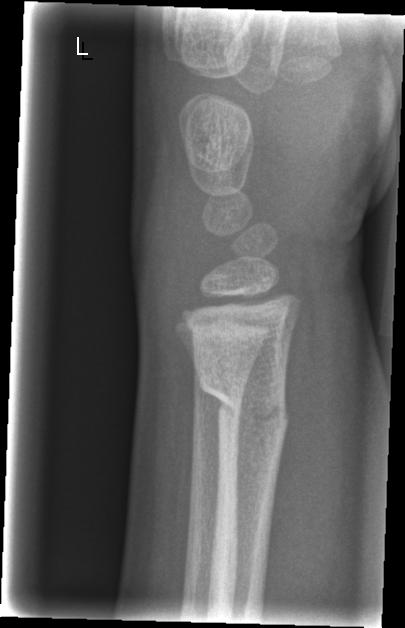 Left wrist plain film · lat · presentation radiograph · detector: Siemens
(coordinates are [x1, y1, x2, y2] in image pixels)
AO/OTA = 23r-M/3.1
fracture = (left=190, top=358, right=291, bottom=447)